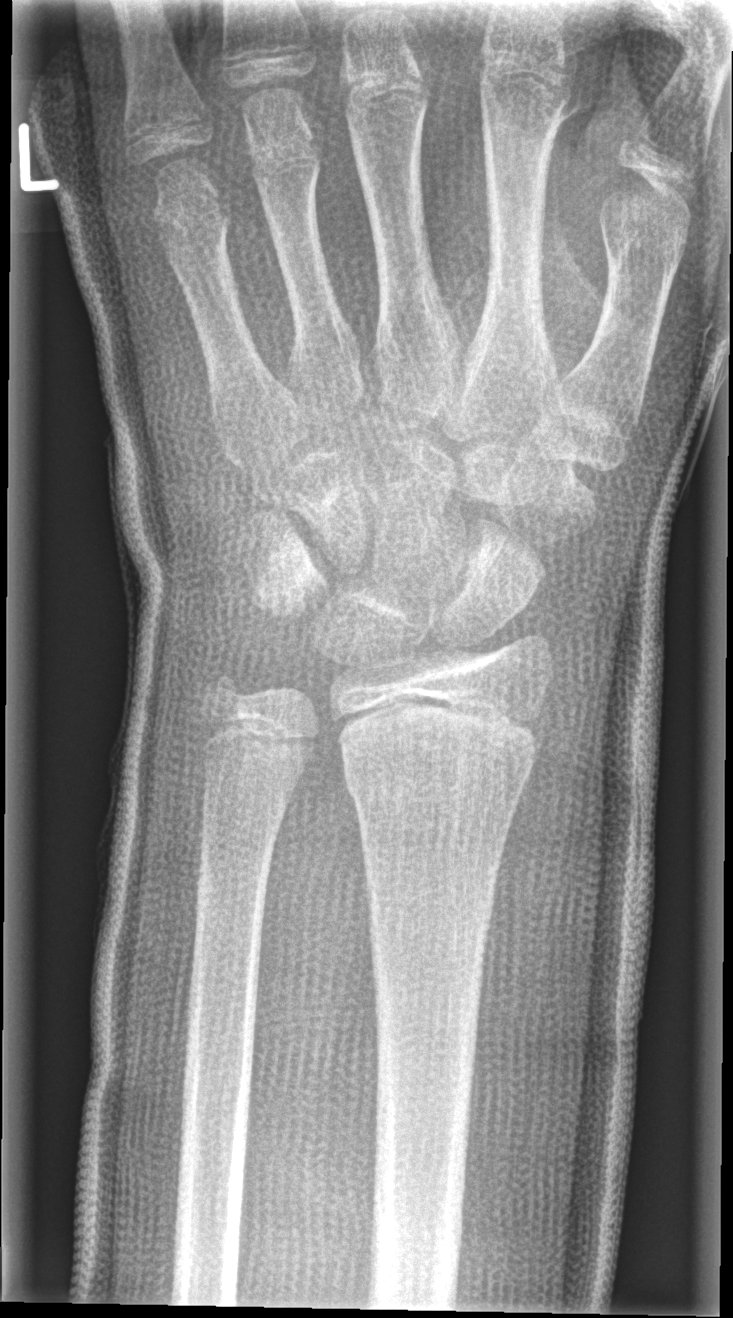

PA/AP view; left pediatric wrist radiograph; 13.3y M; cast in situ:
Fracture classified AO/OTA 23r-E/2.1; 23u-E/7. Fractures — (338, 724, 541, 809); (194, 661, 262, 727).